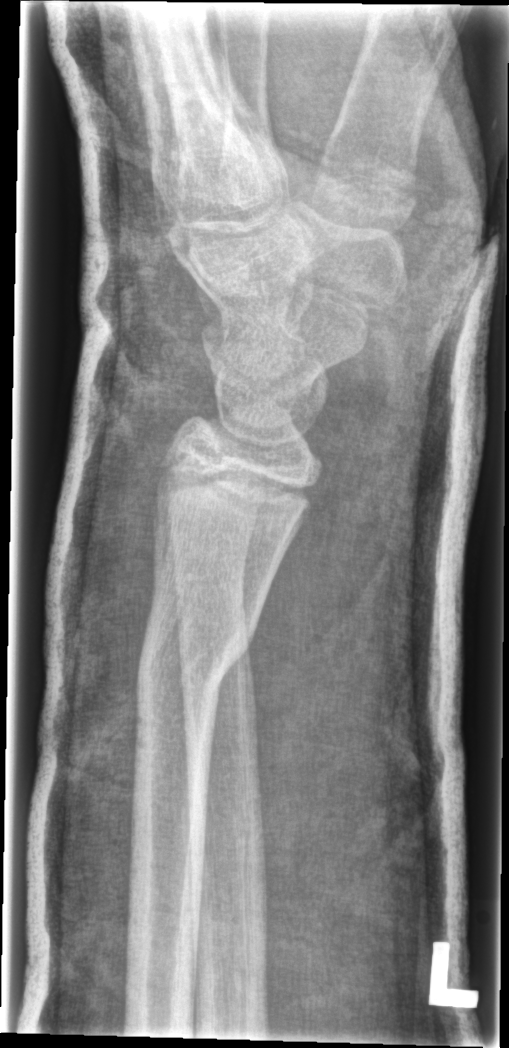
L wrist plain film, lat, boy, 14.9 yo, cast present —
FINDINGS — Bone fracture — (132, 598, 265, 707). Fracture classified AO/OTA 23r-M/3.1; 23u-E/1.